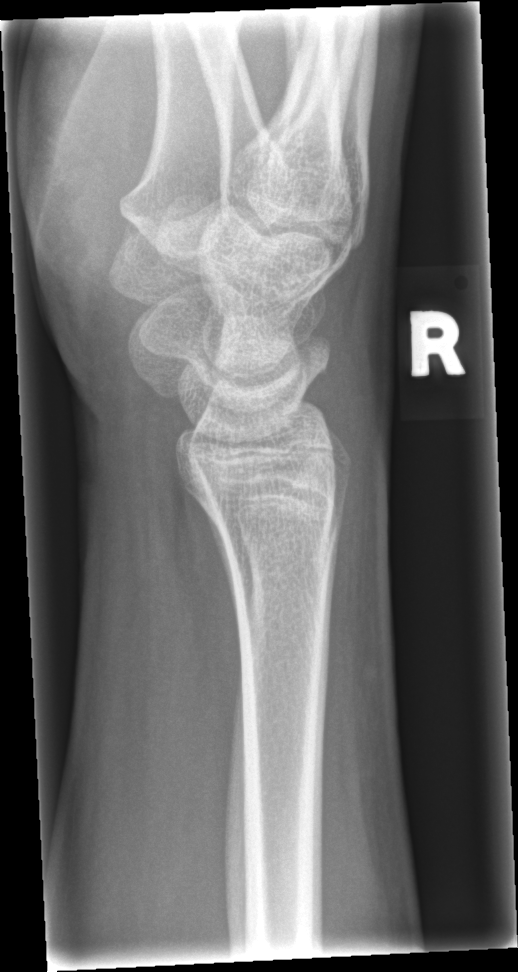
Right wrist XR; lat view; male, 15.3 yo:
Bone fracture: none labeled